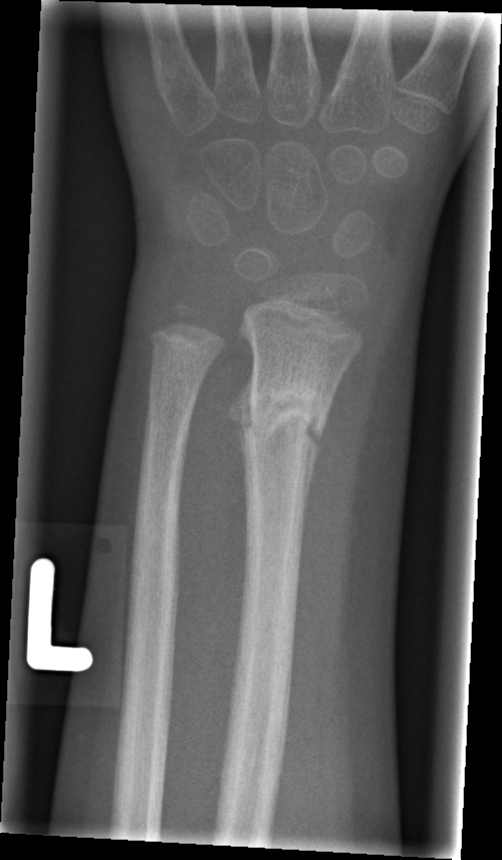

Left wrist radiograph · PA view · image 72.3 mm wide · 502 x 860 px
Fx identified at bbox(241, 382, 320, 456). Decreased bone density (osteopenia).